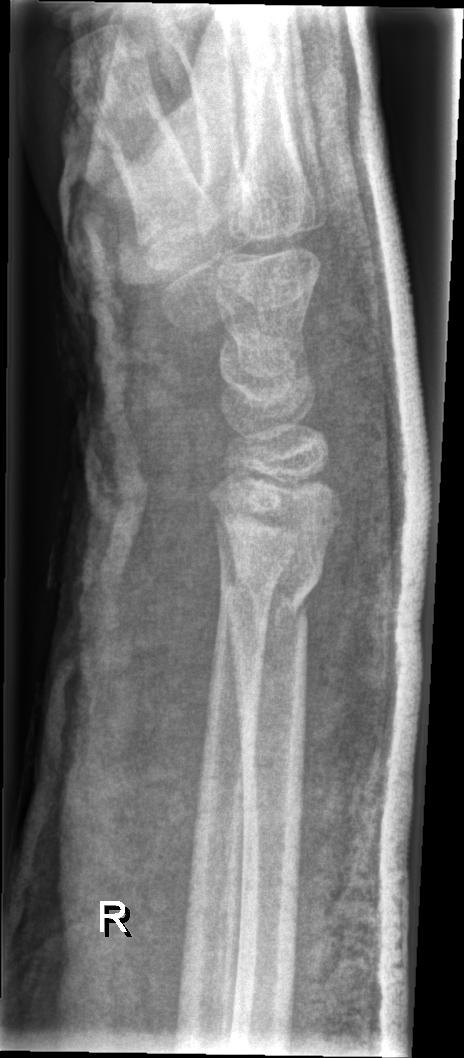
Lateral view · Rt wrist plain film · follow-up · 464x1058:
Bounding boxes in image-pixel xyxy.
Fracture: 217 556 326 627.
Fracture classified AO/OTA 23r-M/3.1; 23u-M/2.1.